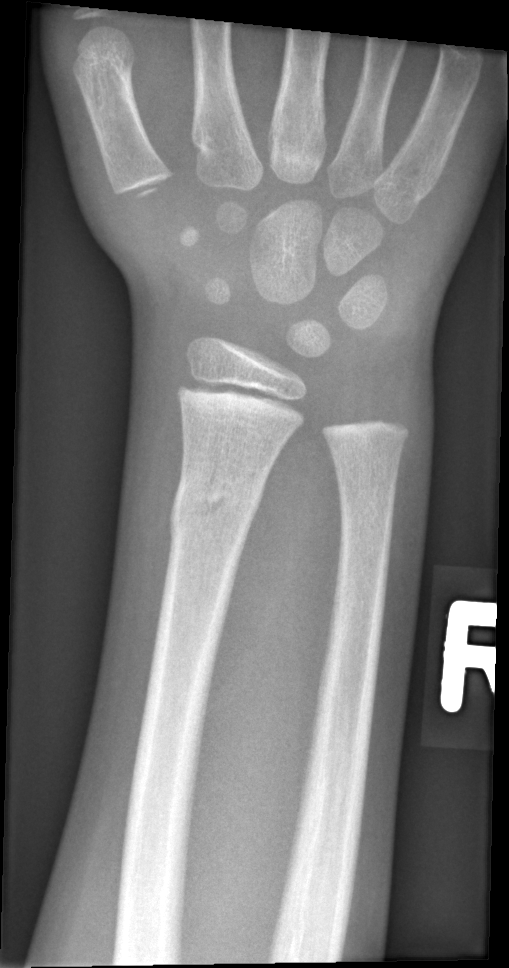 R wrist X-ray, posteroanterior view, detector: Siemens, image 73.3 mm wide —
* Coordinates are [x1, y1, x2, y2] in image pixels.
* Fx identified at [x1=168, y1=464, x2=268, y2=548].
* Fracture classified AO/OTA 23r-M/2.1.